AP view, left pediatric wrist radiograph, age 12 y, female, index exam, image 79.6 mm wide — 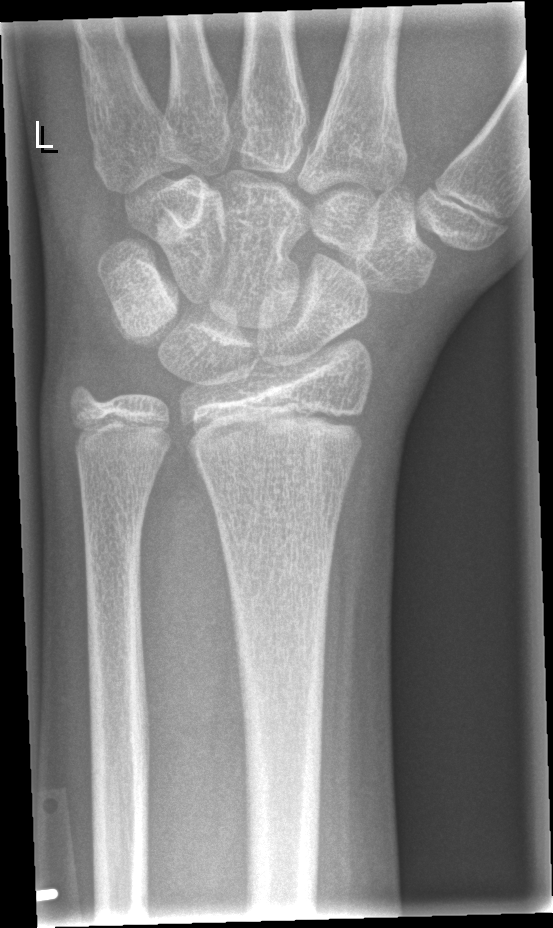 fracture: none labeled